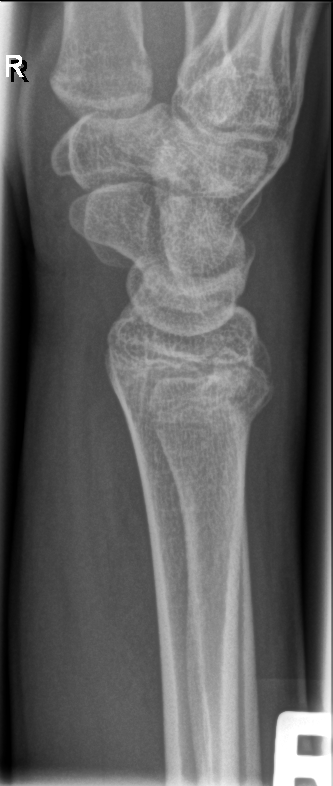

Lat projection · right wrist pediatric wrist radiograph · 333 x 786 px —
Q: Any fracture seen?
A: Bone fracture — [x1=114, y1=372, x2=276, y2=446]
Q: What is the AO/OTA classification?
A: AO code 23r-M/2.1
Q: Is the pronator sign positive?
A: Positive pronator fat-pad sign — [x1=88, y1=361, x2=172, y2=721]